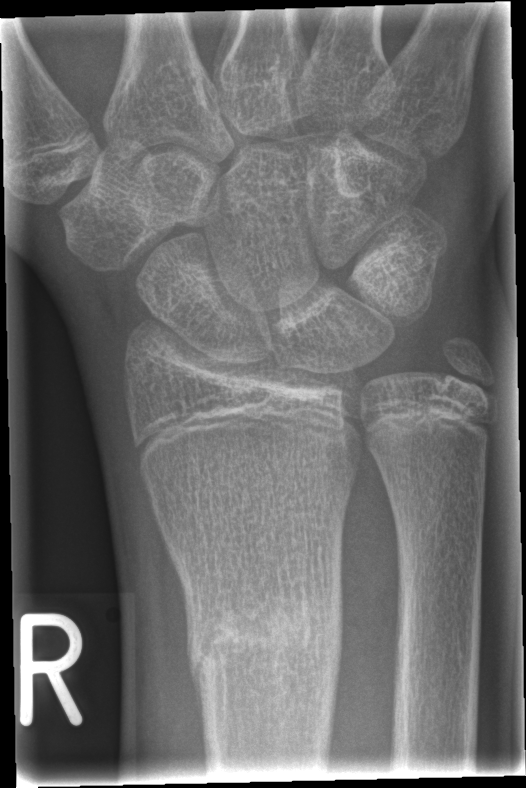 Right wrist plain film | frontal view | age 15.9 y, male.
(coordinates are [x1, y1, x2, y2] in image pixels)
AO/OTA: 23r-M/2.1
Bone fracture: 2 @ [x1=183, y1=585, x2=344, y2=687] [x1=441, y1=334, x2=499, y2=404]
Osteopenia: present